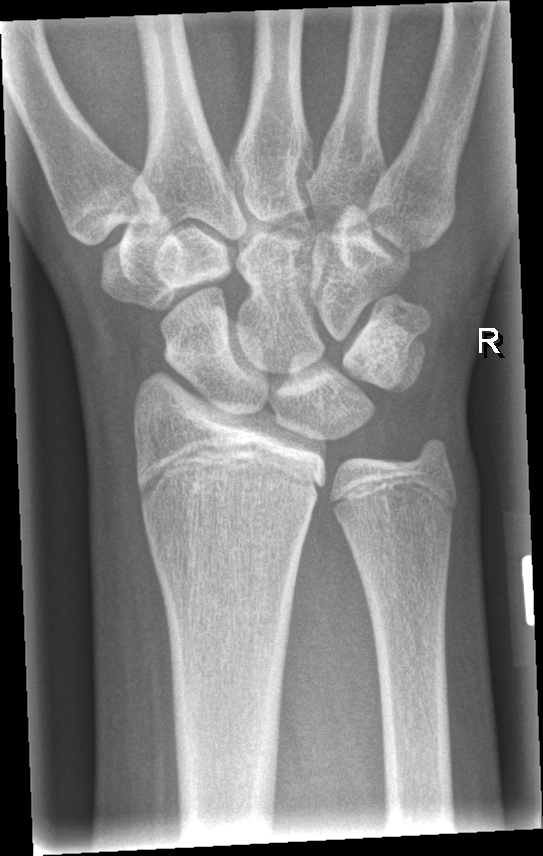

Right plain radiograph of the wrist · PA/AP · 13.8y F:
FINDINGS — No Fx annotated.